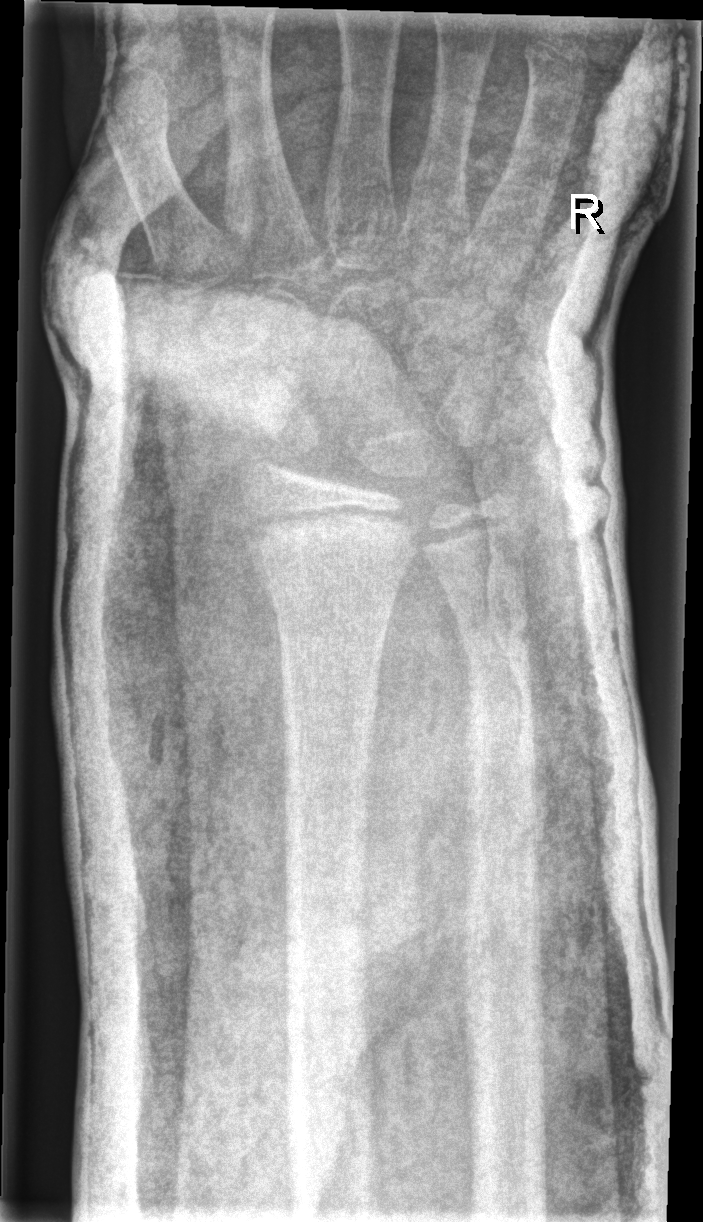

R wrist radiograph; frontal; cast in situ; Siemens
AO classification: 23r-E/2.1; 23u-M/2.1
fracture: 1 @ [x1=445, y1=601, x2=542, y2=677]